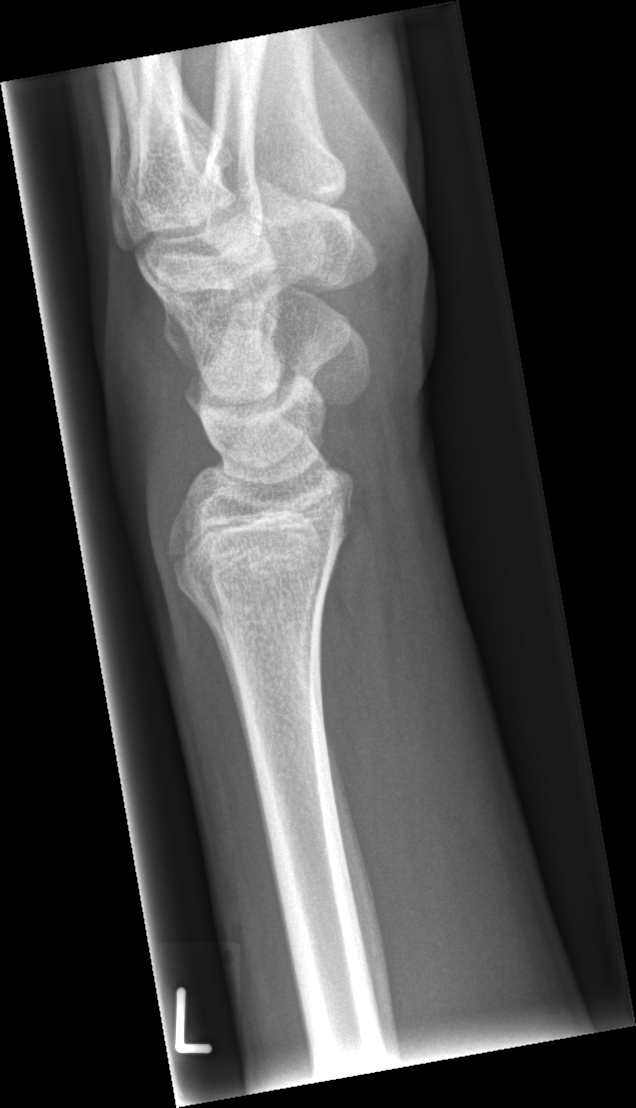

Lateral projection · L wrist radiograph · 15.2y M · index exam —
Coordinates are [x1, y1, x2, y2] in image pixels.
Soft tissue abnormality: 93,248,204,539.
Fx identified at 171,561,331,647.